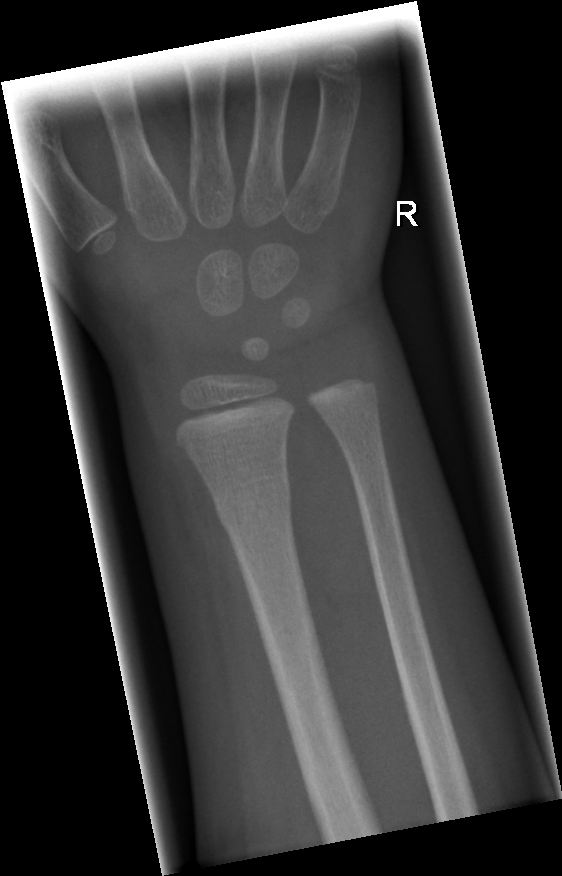

Frontal projection, Rt wrist X-ray, pediatric patient (girl, age 4.4).
bone fracture: bbox(212, 477, 294, 532)
AO classification: 23r-M/2.1